Left wrist radiograph, lateral.
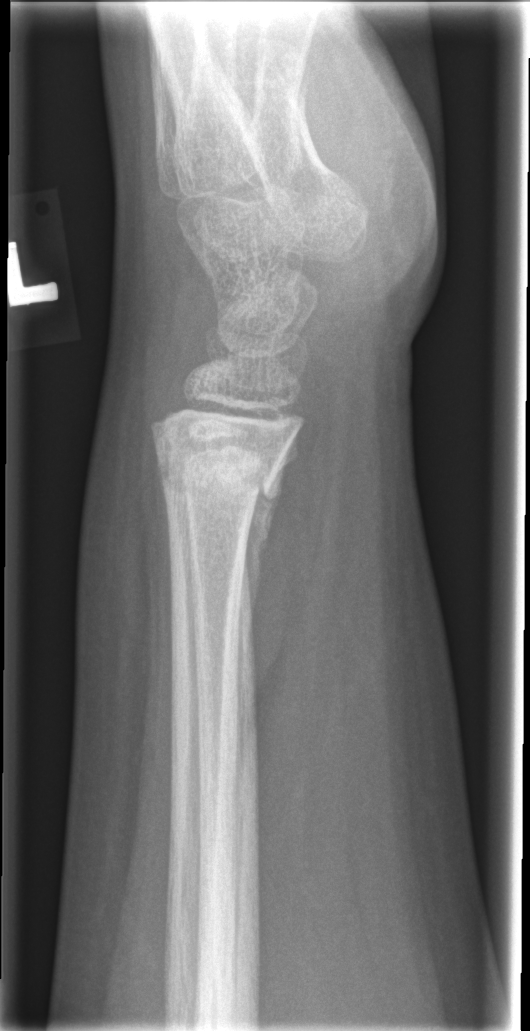
{"ao": "23r-M/3.1", "osteopenia": "present", "fracture": "<150,434>-<291,515>", "periostealreaction": "<244,493>-<275,609>"}